AP | L wrist XR:
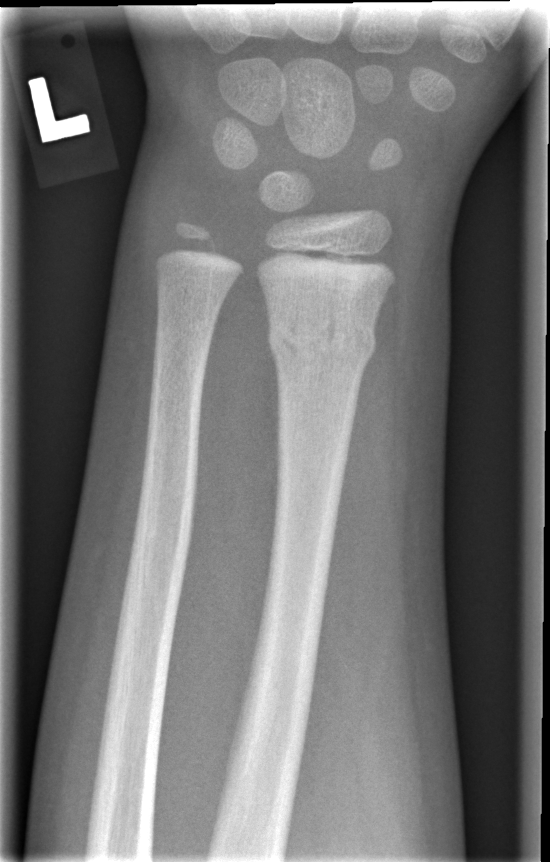

Findings: Fracture classified AO/OTA 23r-M/2.1. Fracture: [x1=264, y1=305, x2=380, y2=377].